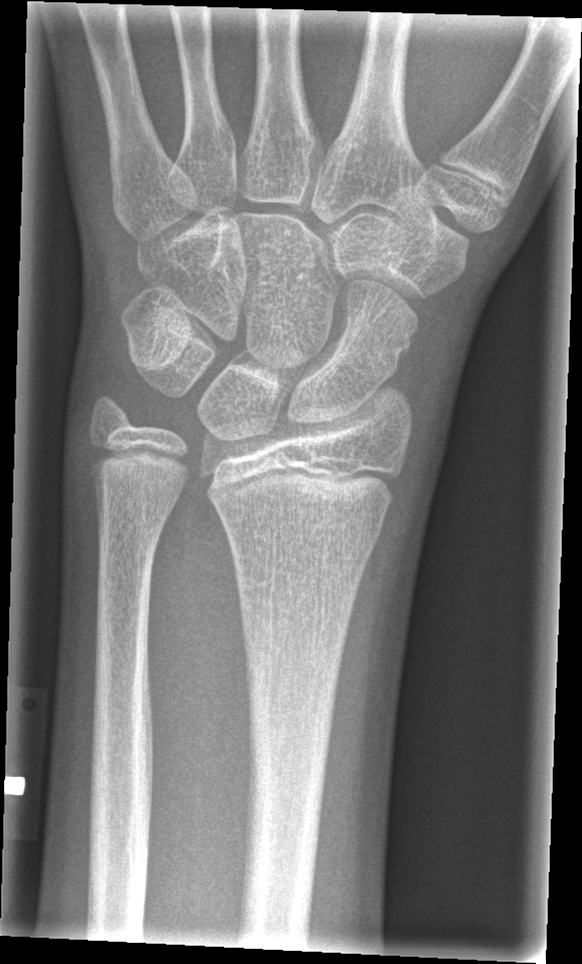

L wrist plain film, PA view, Siemens:
Fx = none labeled